Lat projection; Rt wrist XR — 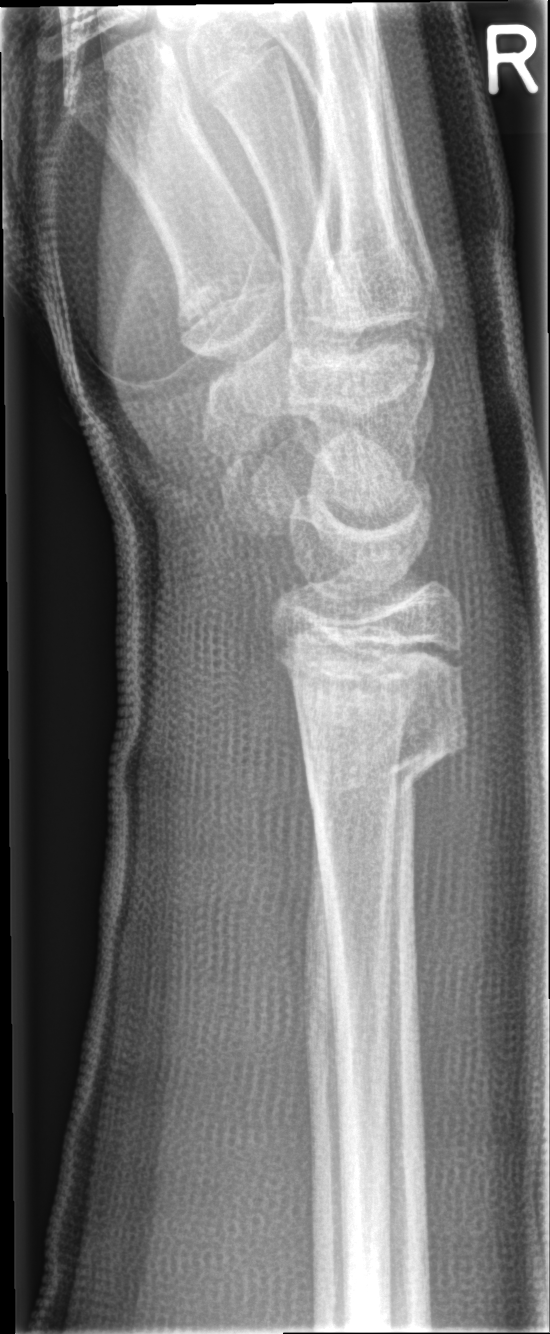

(coordinates are [x1, y1, x2, y2] in image pixels)
fracture = 1 @ bbox(292, 688, 474, 819)